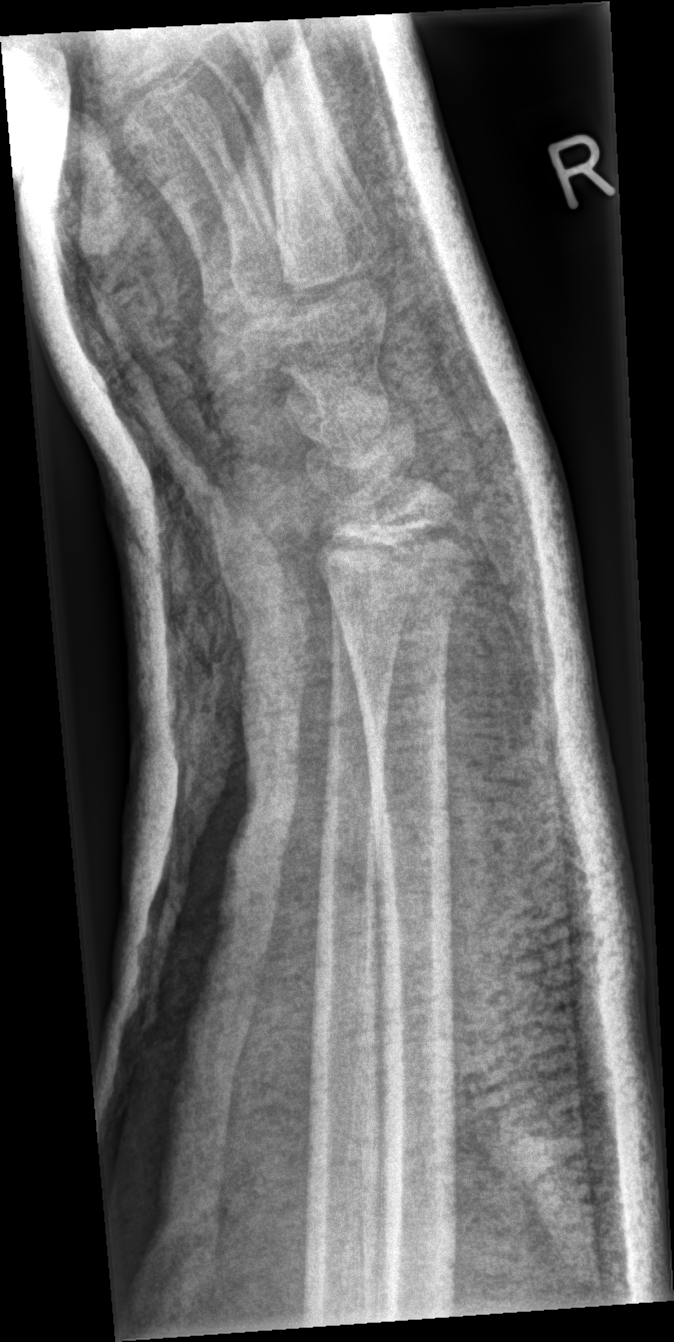

Lateral view · right wrist XR · male, 12.8 yo · imaged through cast:
(bounding boxes in image-pixel xyxy)
bone fracture: 1 @ 313,529,479,623
AO code: 23r-E/2.1; 23u-E/7